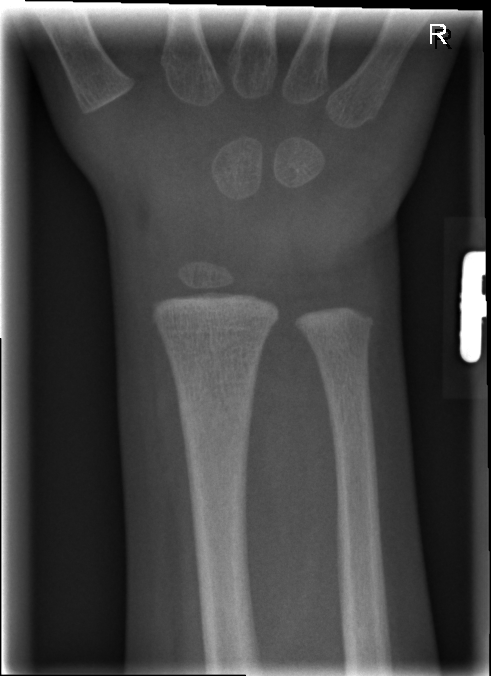
PA view; Rt wrist plain film; pediatric patient (male, age 4); image 70.7 mm wide
* AO code 23r-M/2.1.
* Bone fracture: (left=173, top=384, right=258, bottom=439).